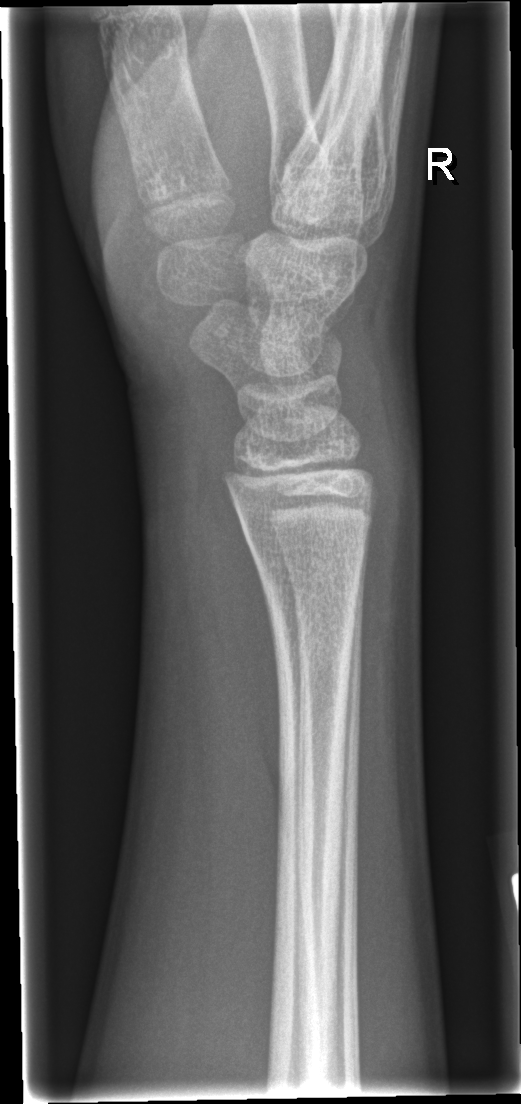
R wrist radiograph · lat · pediatric patient (boy, age 11.4) · findings marked uncertain by the reading radiologist —
FINDINGS — Fx: none.